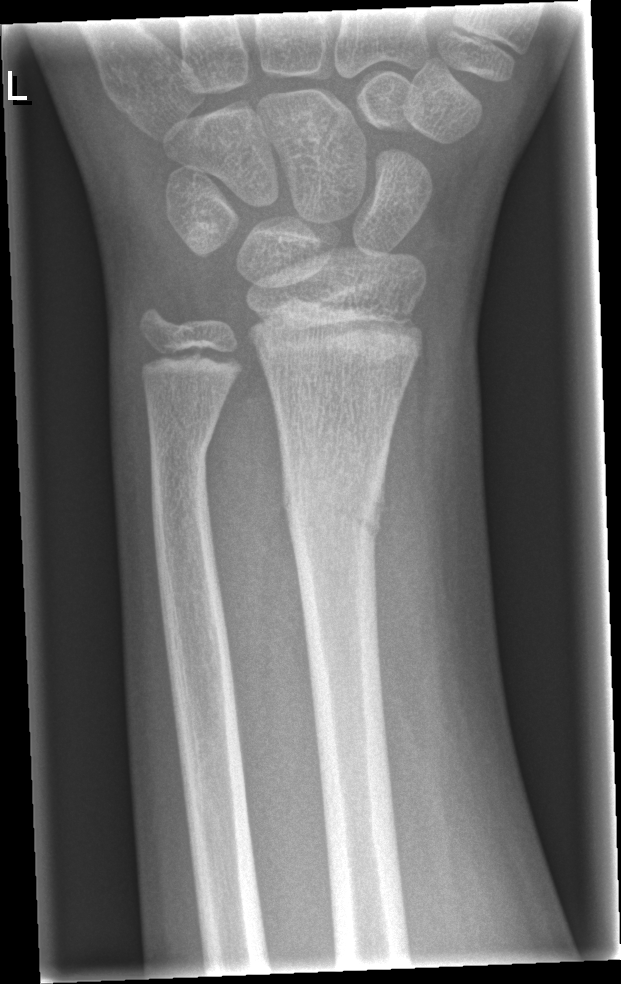 PA/AP, L pediatric wrist radiograph, boy, 10.1 yo, 89.4 mm image width —
FINDINGS: AO/OTA classification: 23-M/2.1. Fracture: bbox(279, 468, 390, 547), bbox(146, 419, 216, 480).